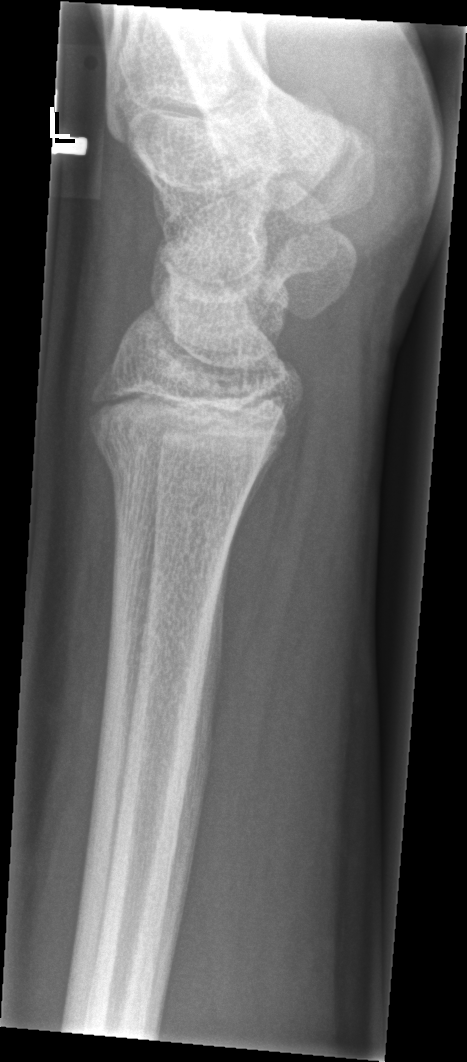

Lat view; left wrist radiograph; 14.1-year-old boy:
(coordinates are [x1, y1, x2, y2] in image pixels)
AO code: 23r-M/2.1
Fracture: 1 @ bbox(91, 416, 280, 502)